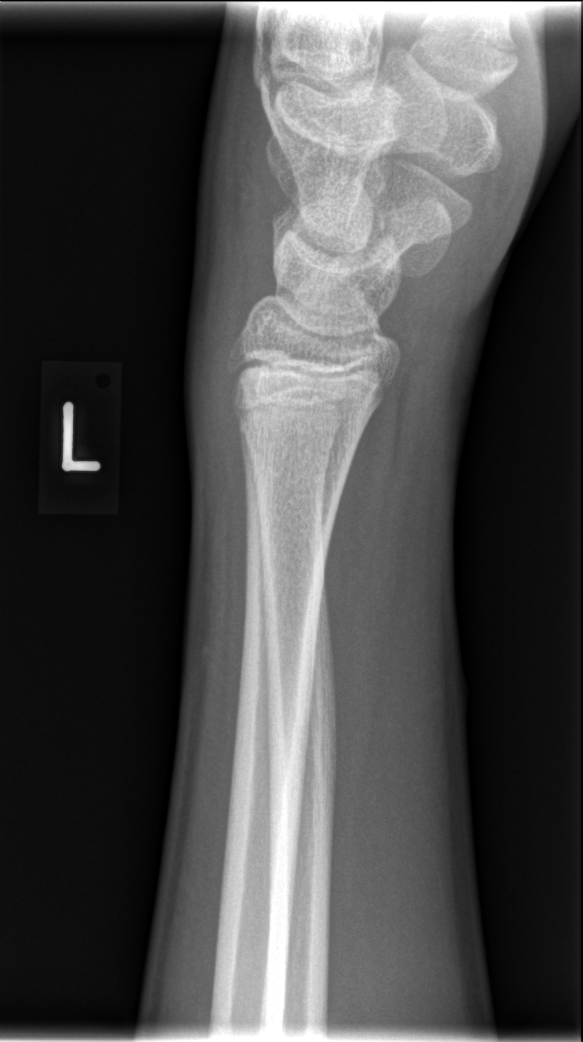 Lateral view, left plain radiograph of the wrist, presentation radiograph, 84.0 mm image width.
* Fx: none.